PA/AP view, Lt plain radiograph of the wrist, girl, 11.2 yo, index exam, image 105.4 mm wide, image size 732x1314:
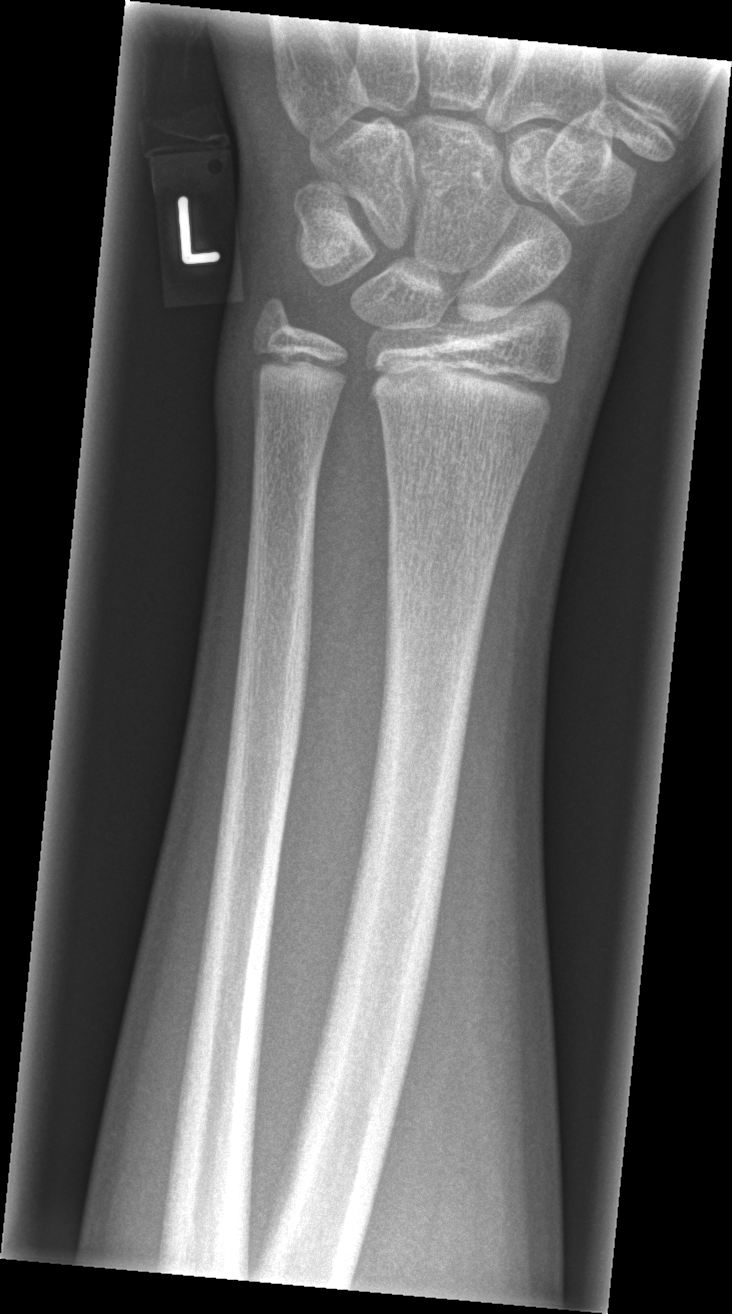
Fx: none.